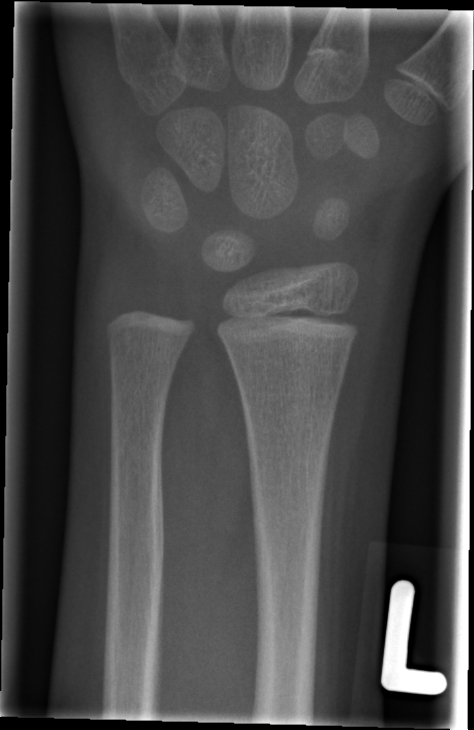
Lt wrist X-ray; posteroanterior view; pediatric patient (male, age 7.6) —
Fx = none labeled